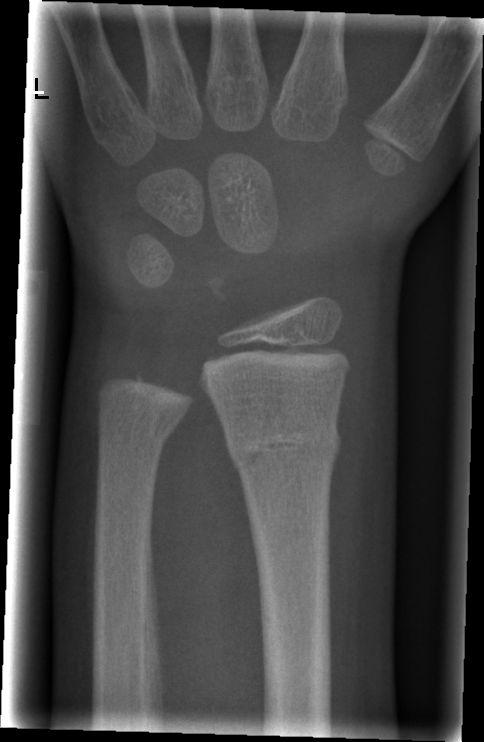

L wrist X-ray · PA/AP view —
FINDINGS — AO code 23-M/2.1. Two bone fractures at <225,421>-<343,480>, <94,406>-<193,450>.